Posteroanterior projection; left wrist X-ray; cast in situ. 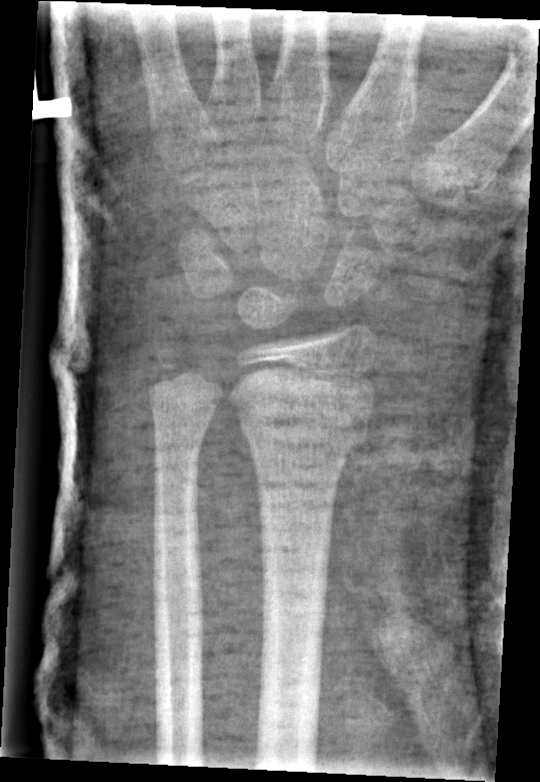
Q: Is there a fracture?
A: Fracture identified at bbox(234, 390, 373, 466)